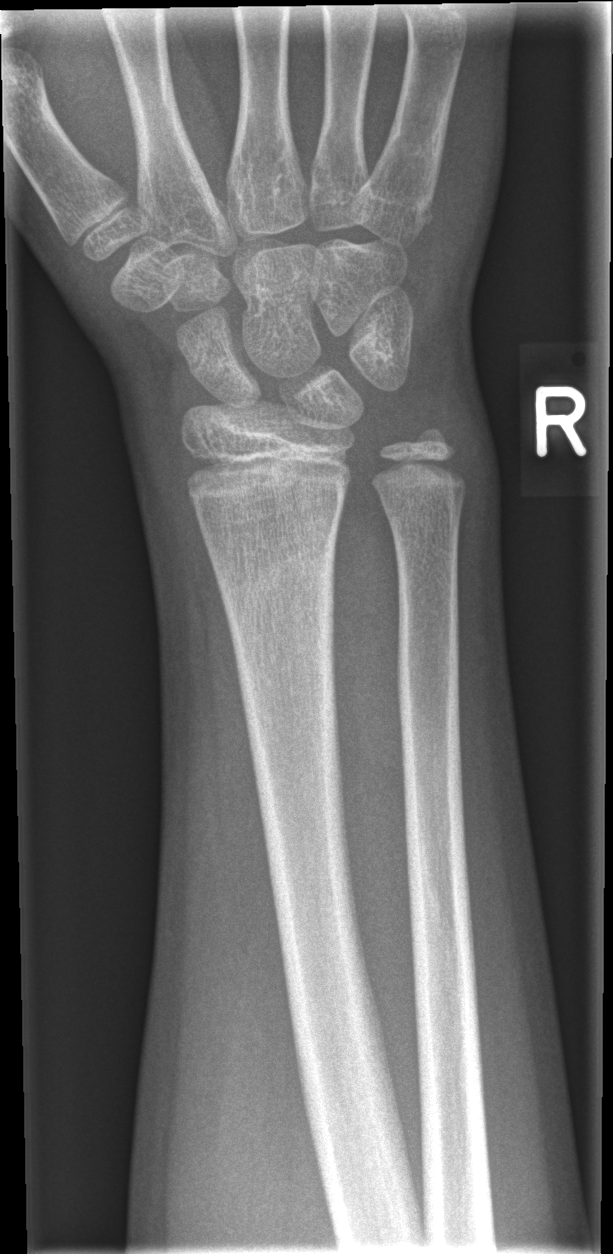
Posteroanterior view · Rt wrist X-ray · girl, 10.6 yo · image 88.3 mm wide —
• AO/OTA classification: 23r-E/2.1; 23r-M/2.1.
• Fx — [x1=213, y1=538, x2=343, y2=641].